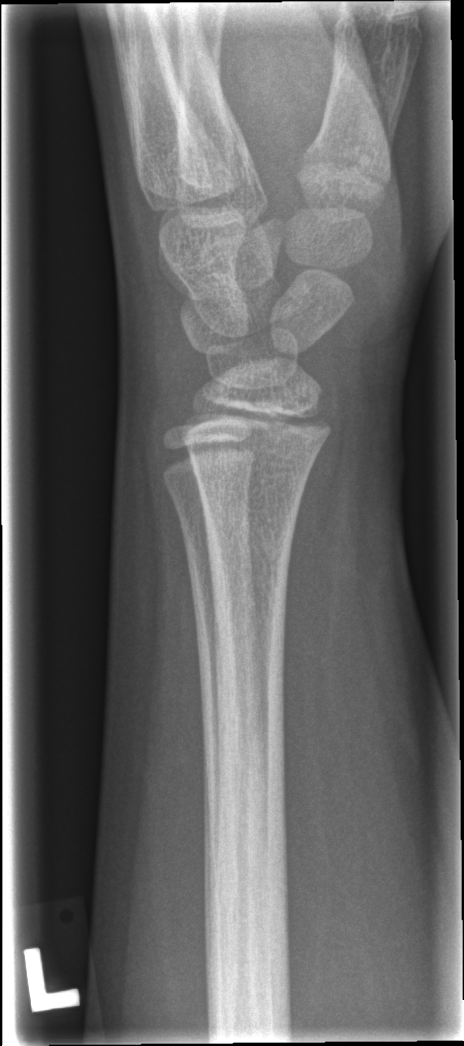 Lat view, left wrist radiograph:
• No Fx annotated.